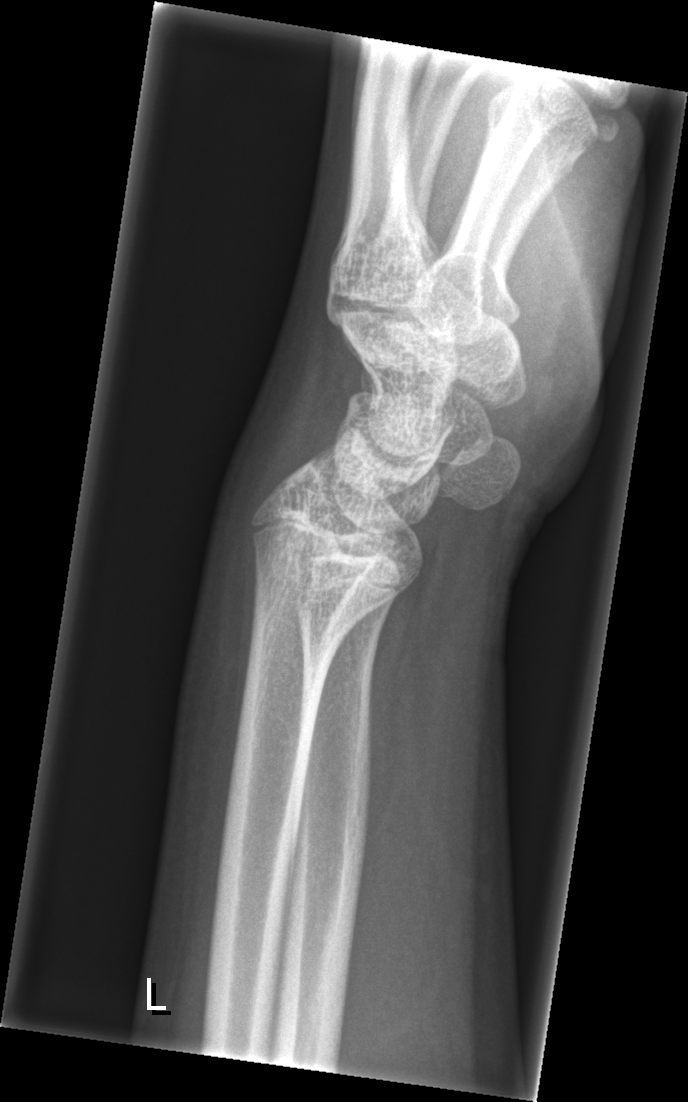
Left wrist radiograph · lat:
{
  "fracture": "none labeled"
}